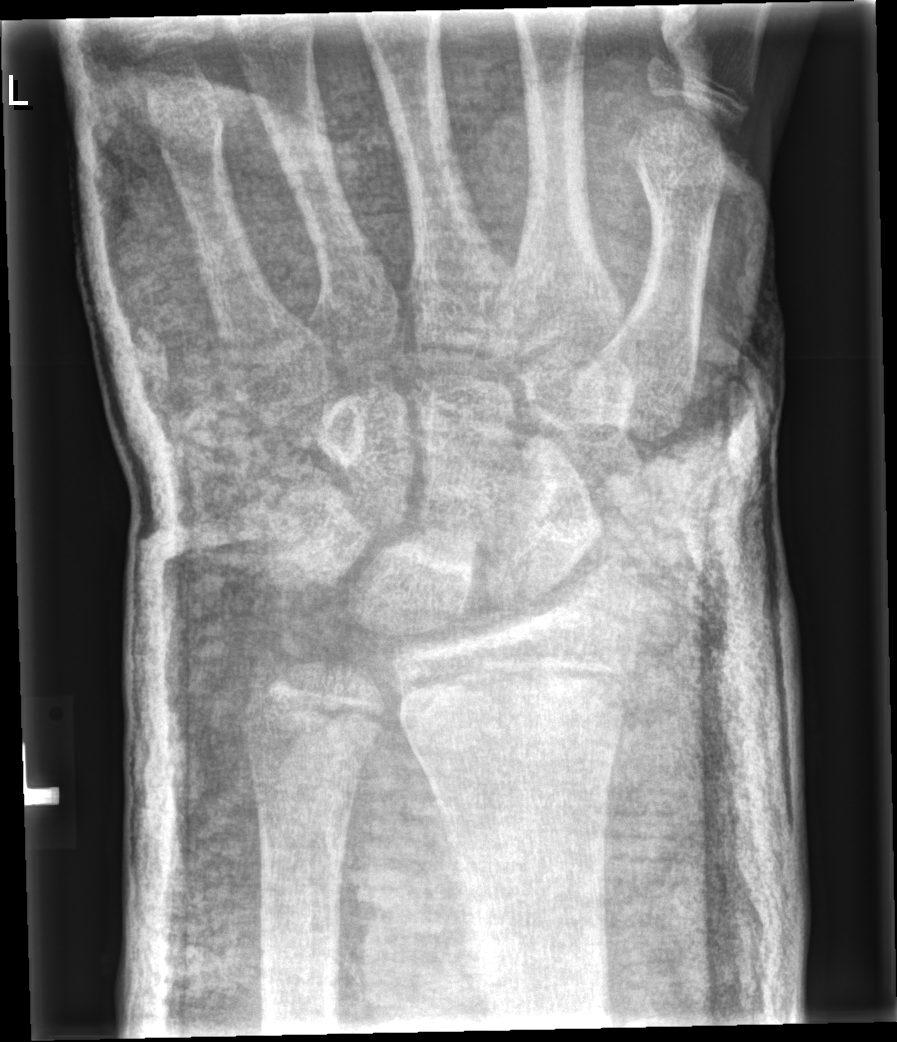

Frontal, left wrist X-ray, 13.4y M, cast in situ:
Fracture present, but no bounding box because it is not clearly seen in this view.
AO code 23r-E/2.1; 23u-E/7.